Frontal projection; left wrist pediatric wrist radiograph; follow-up; 784x1406 —
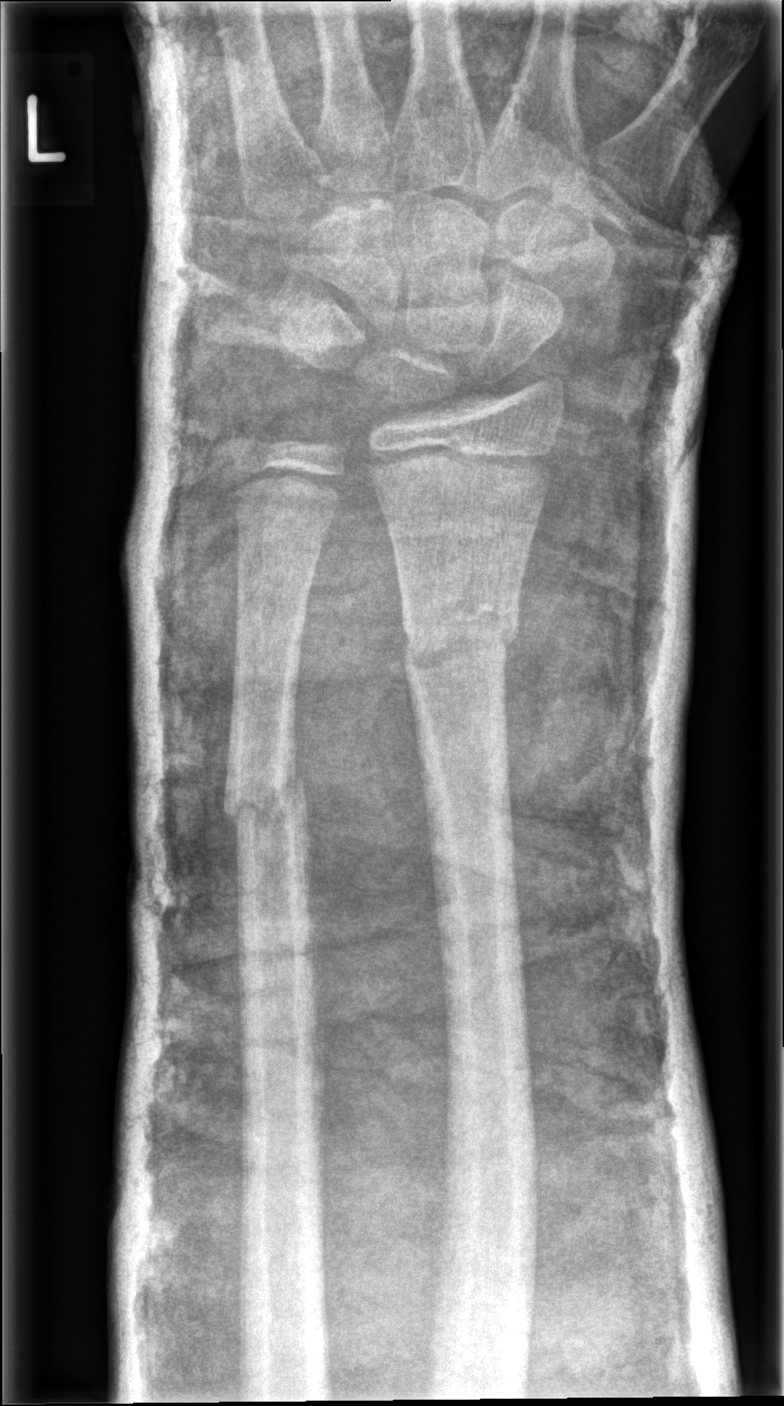
(coordinates are [x1, y1, x2, y2] in image pixels)
Q: Is there a fracture?
A: Two Fx at [398, 601, 523, 688] [218, 764, 313, 843]
Q: What is the AO/OTA classification?
A: Fracture classified AO/OTA 23r-M/3.1; 22u-D/4.1